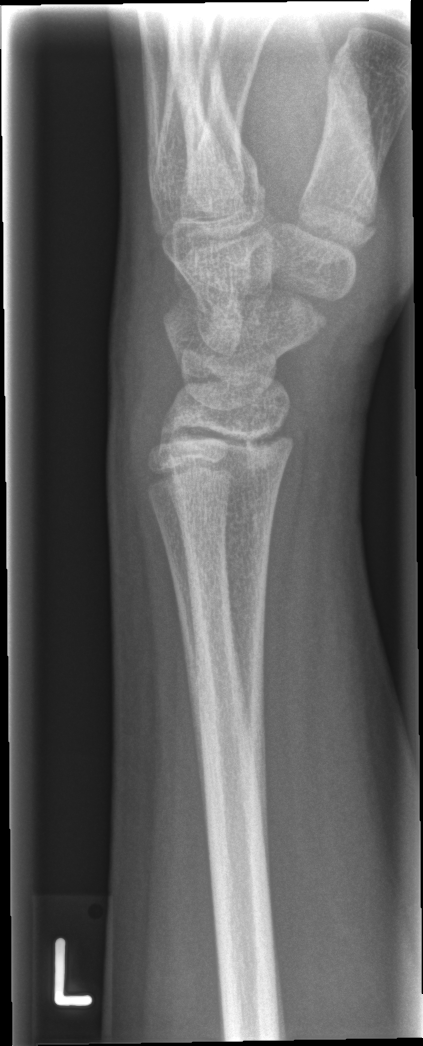
Lat · left wrist radiograph · 9.5-year-old girl · initial study
FINDINGS: No fracture bounding box.